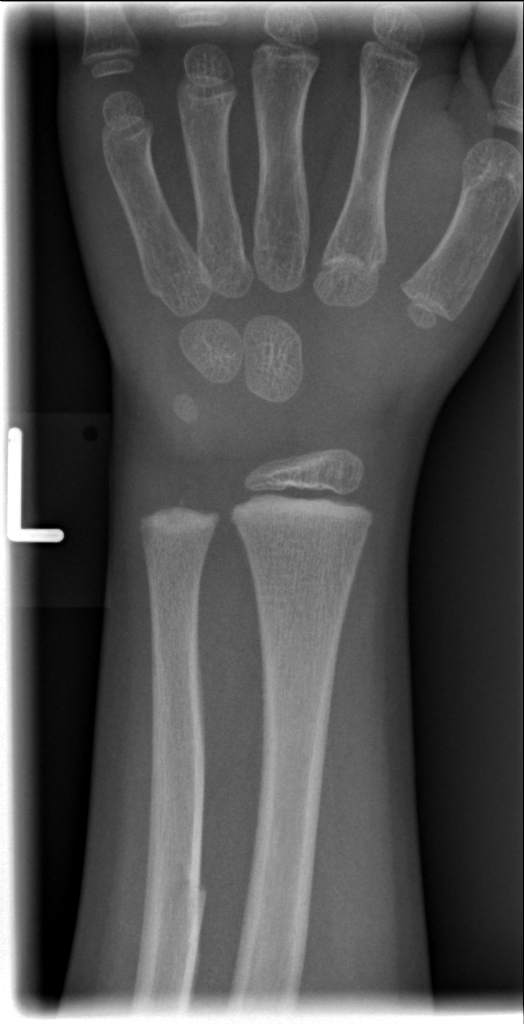

Posteroanterior view · L wrist XR.
(pixel coordinates, top-left origin, xyxy)
Fx = 1 @ (left=128, top=854, right=215, bottom=968)
AO classification = 22u-D/2.1